Lat | L wrist radiograph | 12.7-year-old boy | detector: Siemens:
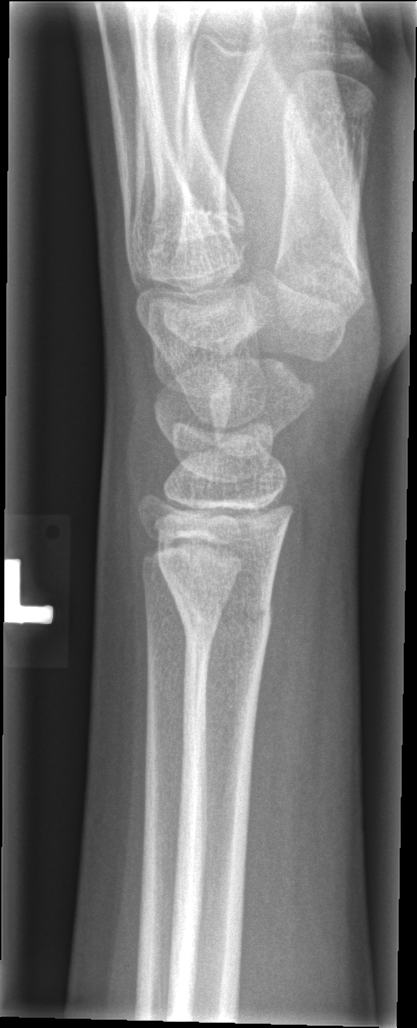

• Bounding boxes in image-pixel xyxy.
• Fracture classified AO/OTA 23r-M/2.1.
• Fx — <165,565>-<276,647>.